Lt wrist radiograph; frontal view; follow-up study; cast present 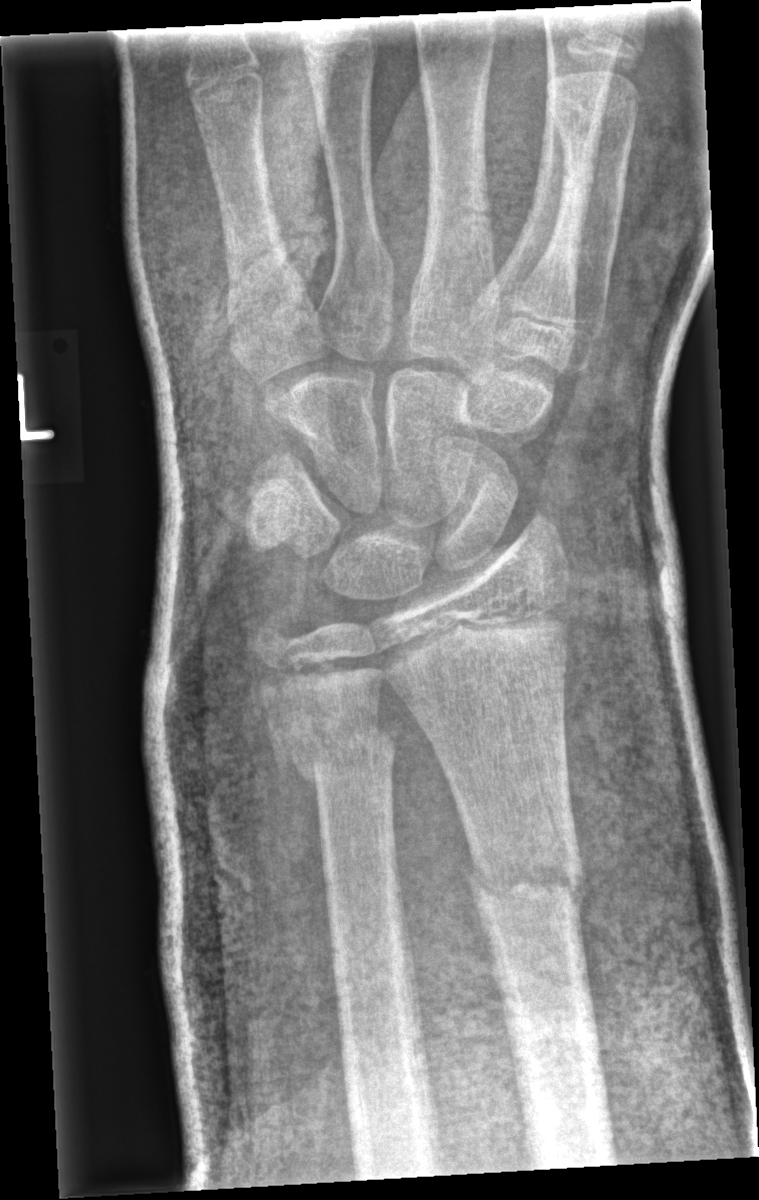

Findings: Two bone fractures at 266 706 400 791 | 458 837 590 922. AO/OTA classification: 22r-D/4.1; 23u-M/3.1.